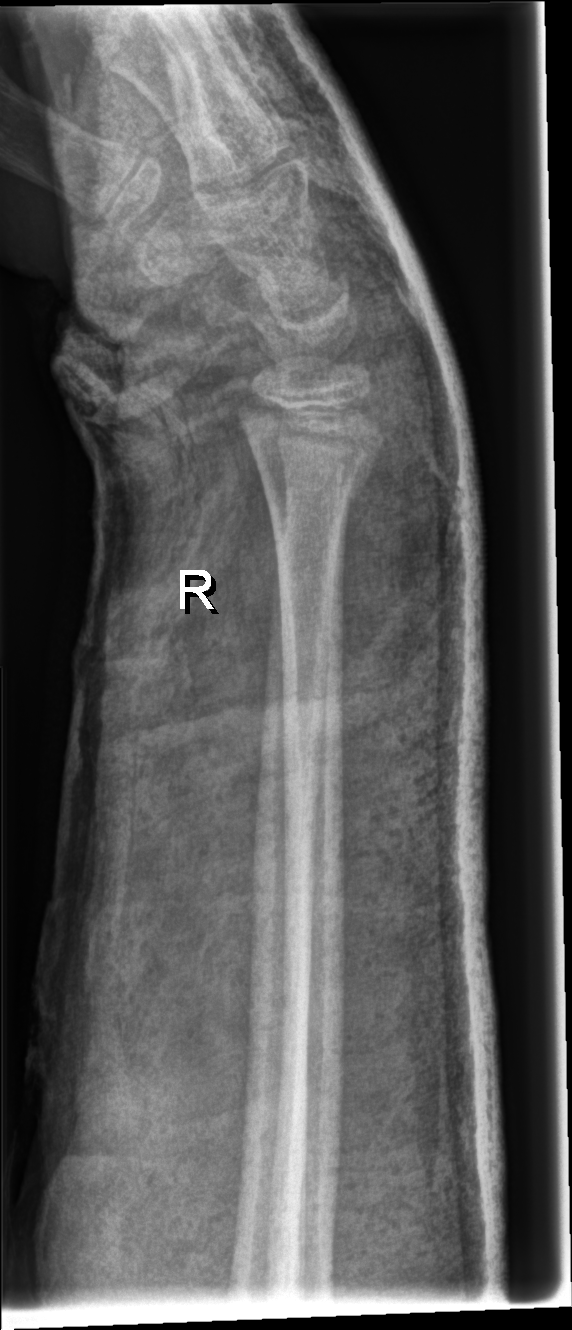
Right wrist plain radiograph of the wrist · lat projection · female, 9.5 yo · follow-up study · image width 82.4 mm · 572x1330
Fracture = [x1=251, y1=428, x2=384, y2=531]
AO code = 23r-M/3.1; 23u-E/7